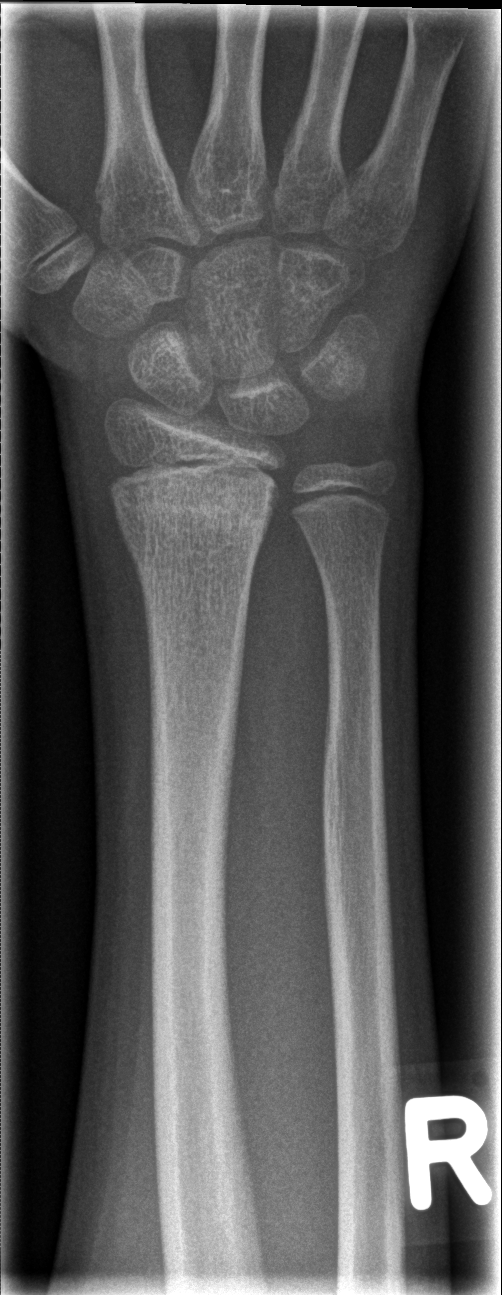 Frontal projection, R pediatric wrist radiograph
FINDINGS — (boxes as x1,y1,x2,y2 (top-left / bottom-right, pixel units)) Bone fracture identified at 114 476 277 548. AO code 23r-M/2.1. Osteopenic.